L plain radiograph of the wrist; frontal view; pediatric patient (female, age 13.7); subsequent exam; cast in situ; 86.4 mm image width.
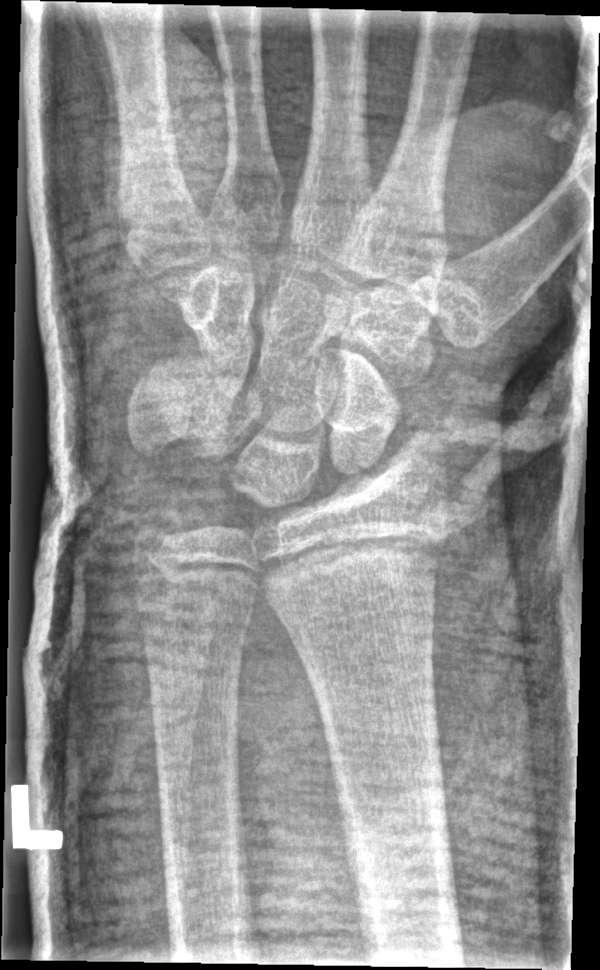

Bone fracture identified at 129,495,192,555.
AO code 23r-E/2.1; 23u-E/7.